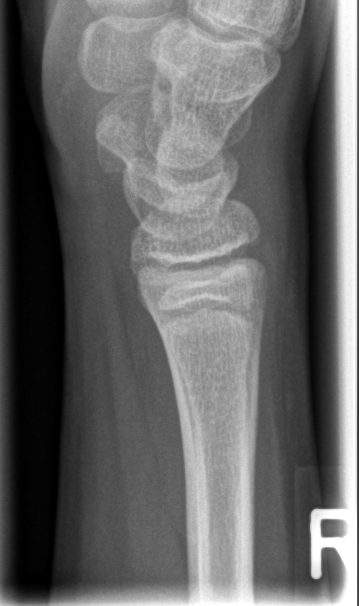

Lat, Rt plain radiograph of the wrist, 10.7-year-old female:
No fracture annotation.